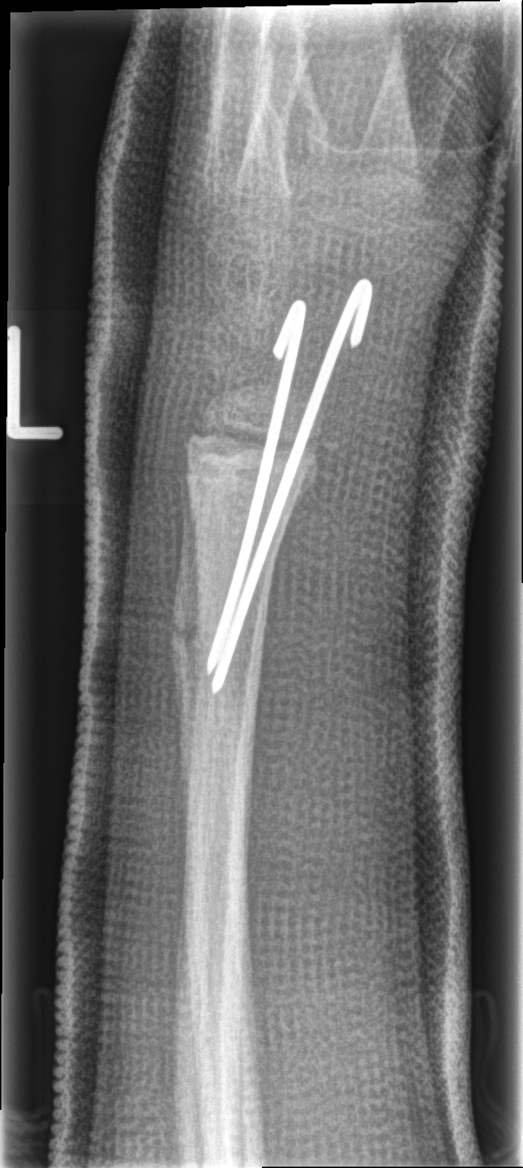

Left wrist plain radiograph of the wrist, lateral, 11.6-year-old boy, 523x1168
  metal: 1 @ bbox(203, 276, 372, 697)
  fracture: 2 @ bbox(166, 582, 270, 716), bbox(179, 436, 323, 508)
  ao: 23r-E/2.1; 23u-M/3.1; 23u-E/7